Frontal · Lt plain radiograph of the wrist · male, 12 yo · presentation radiograph:
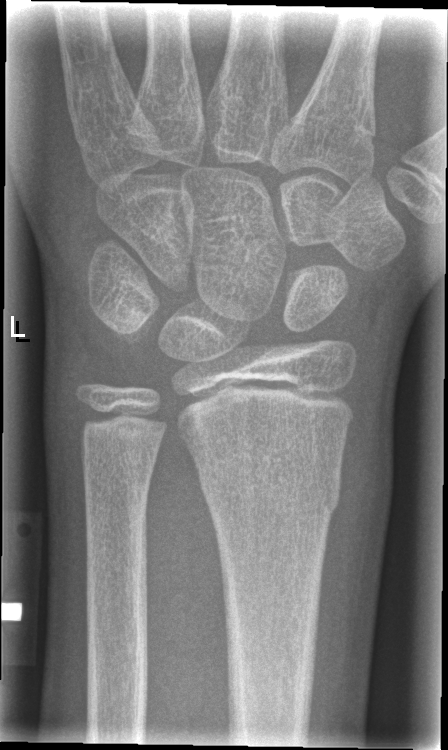 {
  "_coords": "bounding boxes in image-pixel xyxy",
  "ao": "23r-M/2.1",
  "fracture": "[x1=194, y1=452, x2=345, y2=524]"
}